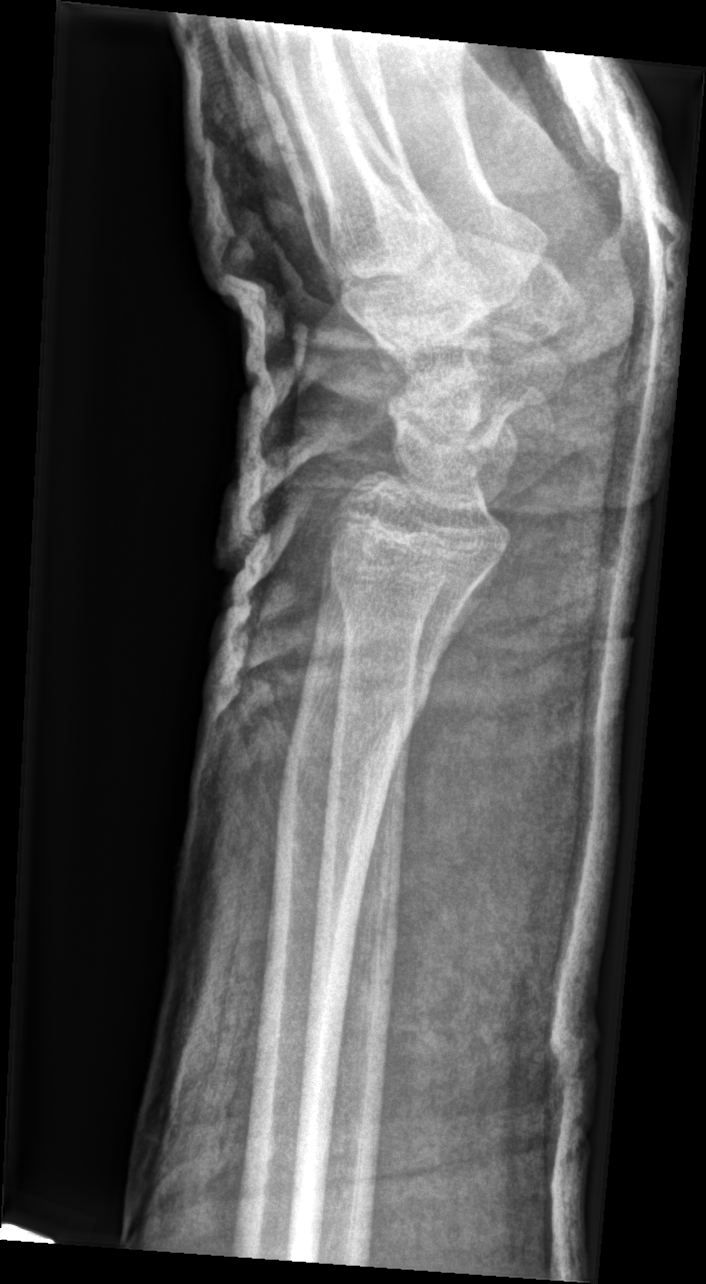 Lat view · L wrist XR:
FINDINGS: Fracture classified AO/OTA 23r-M/2.1. Fx: bbox(272, 675, 437, 813).